PA projection; left plain radiograph of the wrist —
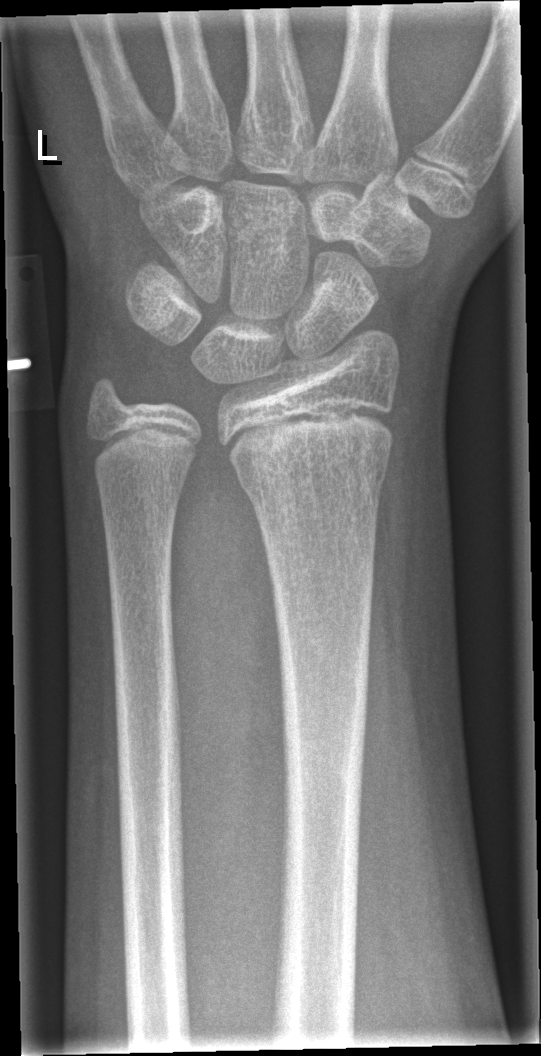
Findings: One fracture at 234 436 394 505.